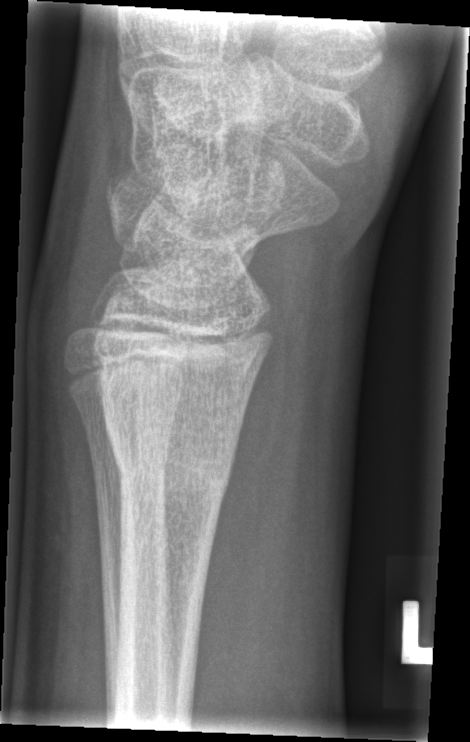

Lt plain radiograph of the wrist · lateral view · 470 by 742 pixels:
  # boxes as x1,y1,x2,y2 (top-left / bottom-right, pixel units)
  fracture: [x1=102, y1=415, x2=240, y2=508]
  ao: 23r-M/2.1; 23u-E/7